Lat projection; left wrist radiograph; 14.2y M; 472 x 1331 px.
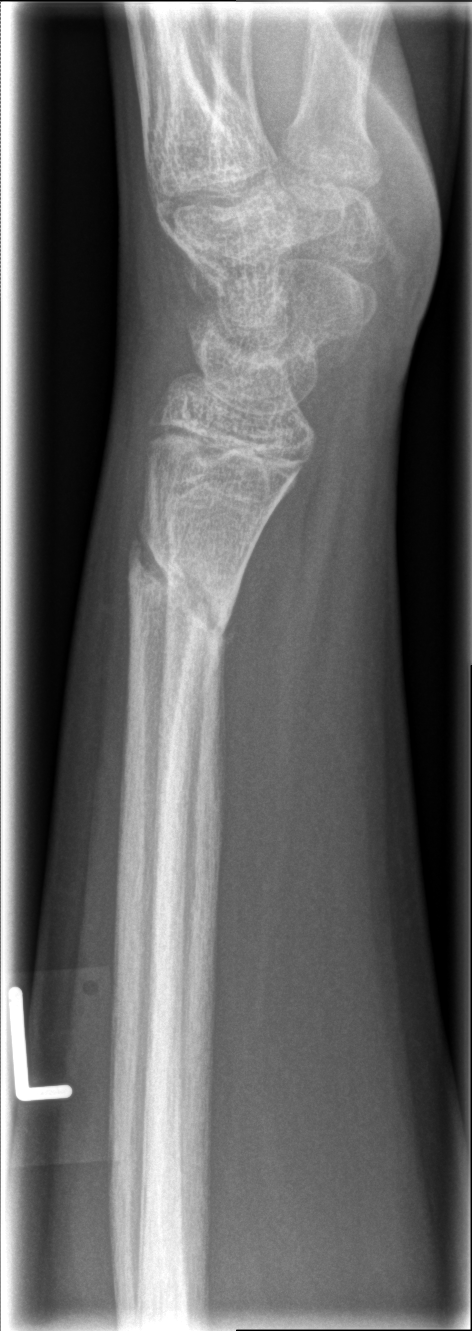

* Bounding boxes in image-pixel xyxy.
* Fracture classified AO/OTA 23r-M/3.1; 23u-E/7.
* Fracture: <124,513>-<240,654>.